Left wrist X-ray; frontal view; age 10.5 y, boy; acquired on Siemens. 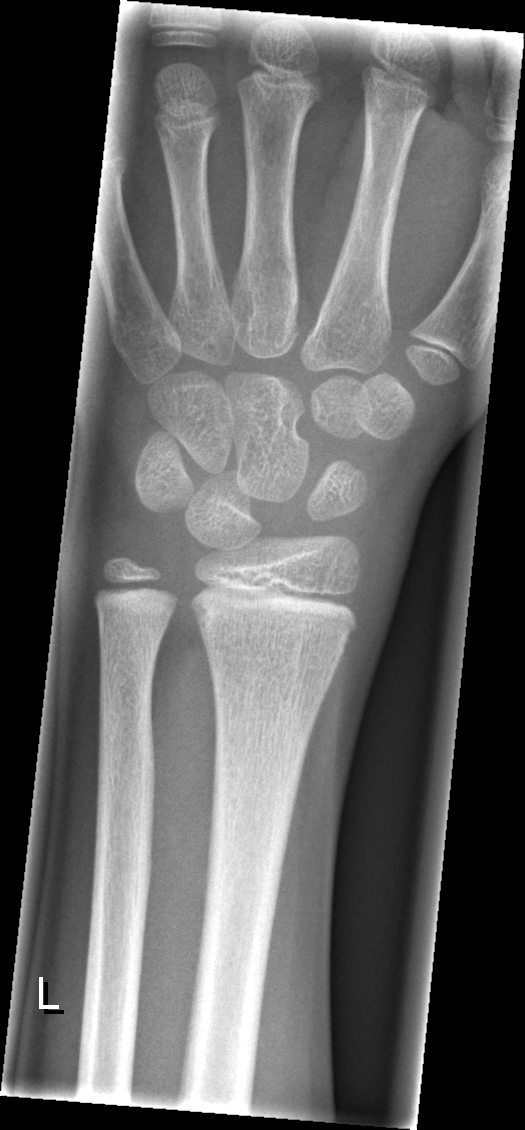 Fx = none labeled